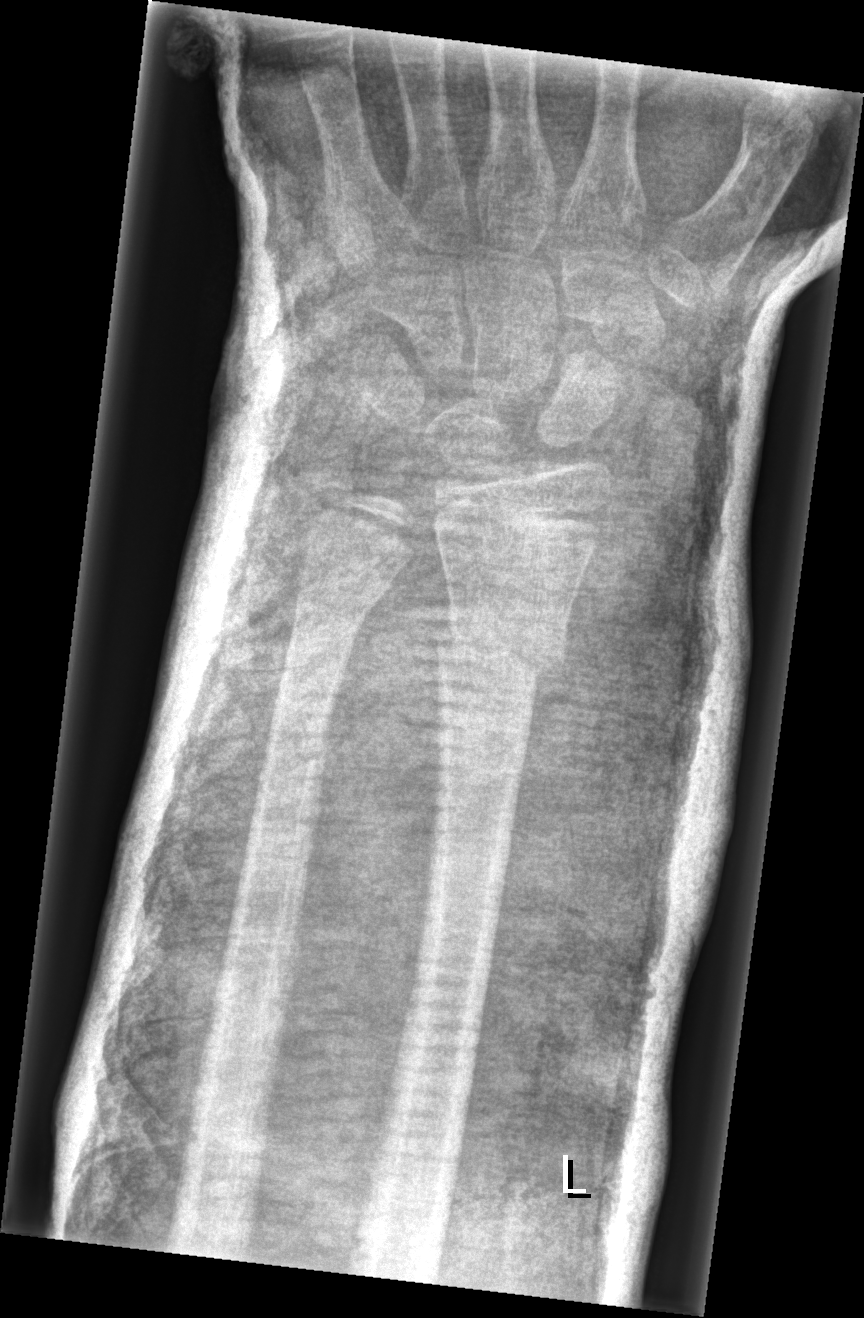 AP view; left wrist plain film; detector: Siemens; 864 x 1318 px
Q: Is there a fracture?
A: Fx — (430, 602, 571, 689); (291, 561, 394, 625)